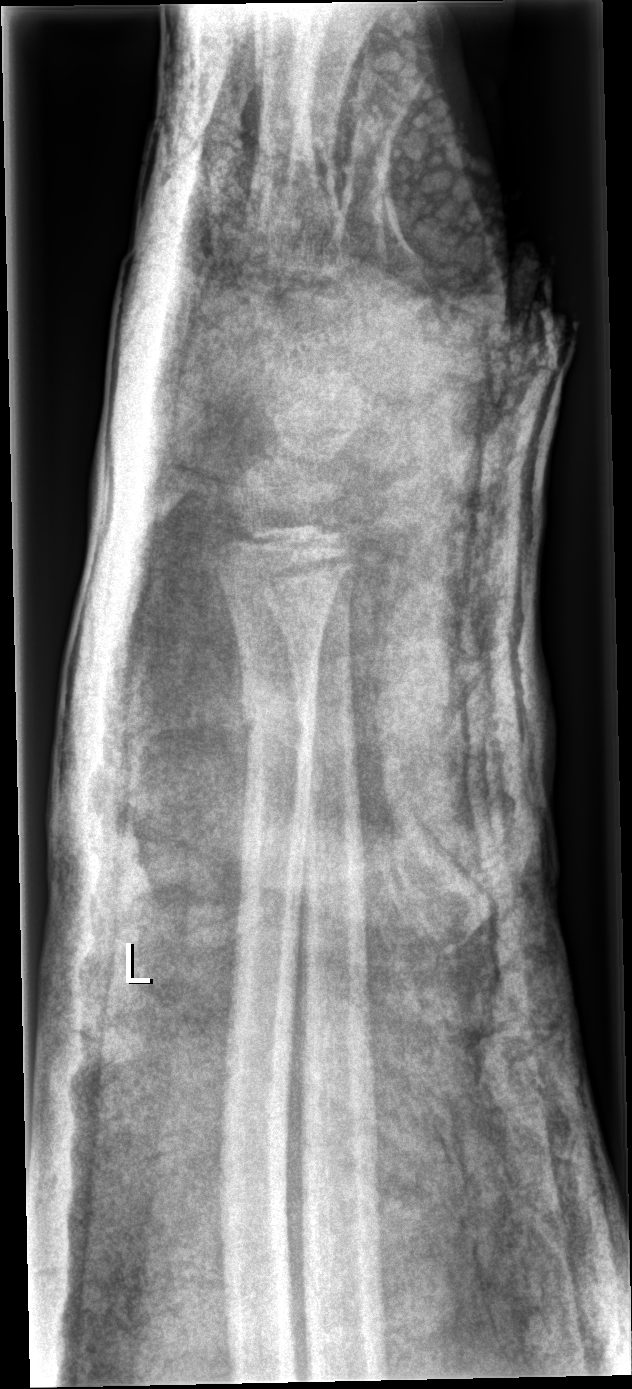
Lat view · left wrist XR · imaged through cast · acquired on Siemens —
{
  "fracture": "(231, 663, 327, 754)",
  "ao": "23-M/2.1"
}